Posteroanterior | left wrist pediatric wrist radiograph | 10.2y M

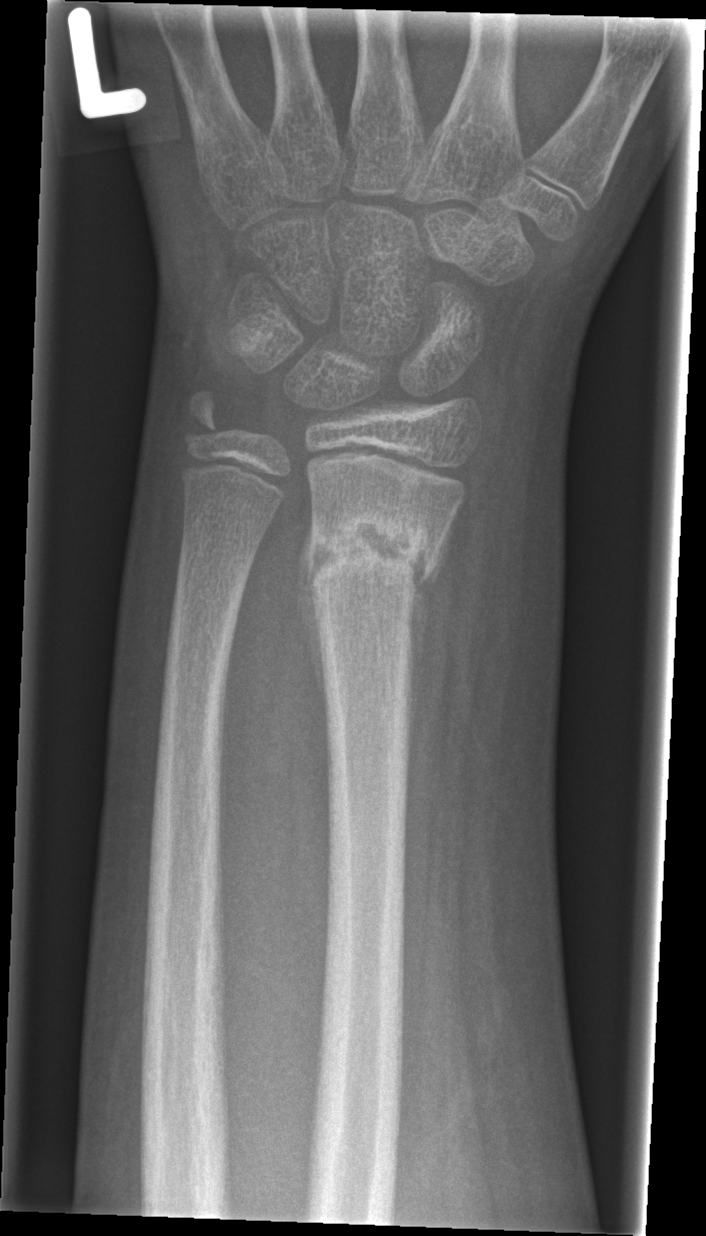 Findings: (coordinates are [x1, y1, x2, y2] in image pixels) Periosteal reaction identified at <404,516>-<456,754> <297,512>-<340,719>. Fracture identified at <304,508>-<444,605> <175,381>-<238,452>.